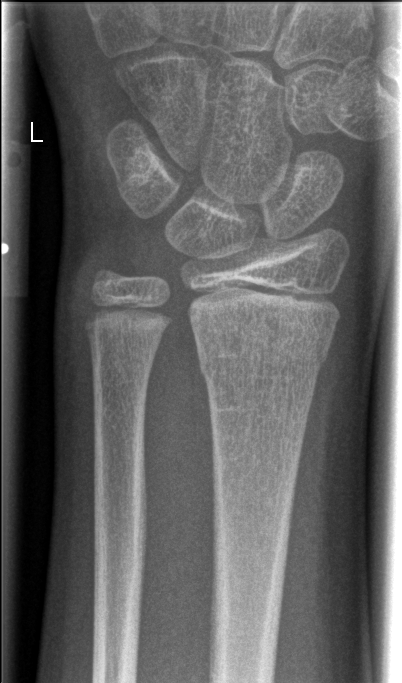

Frontal; Lt wrist XR; Siemens
Fracture: 194,327,333,387.
AO code 23r-M/2.1.